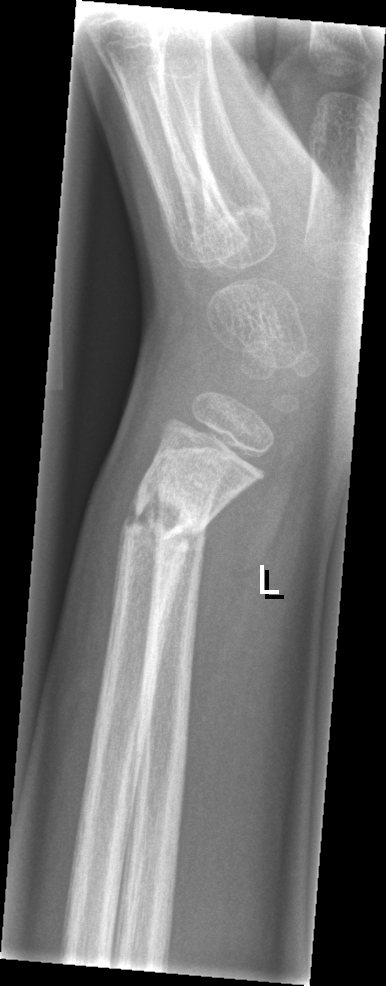
Lateral, left wrist radiograph, 7.6y M, Siemens.
periosteal reaction: 1 @ 112 491 136 607
bone fracture: 119 476 212 560
osteopenia: present
AO classification: 23r-M/3.1